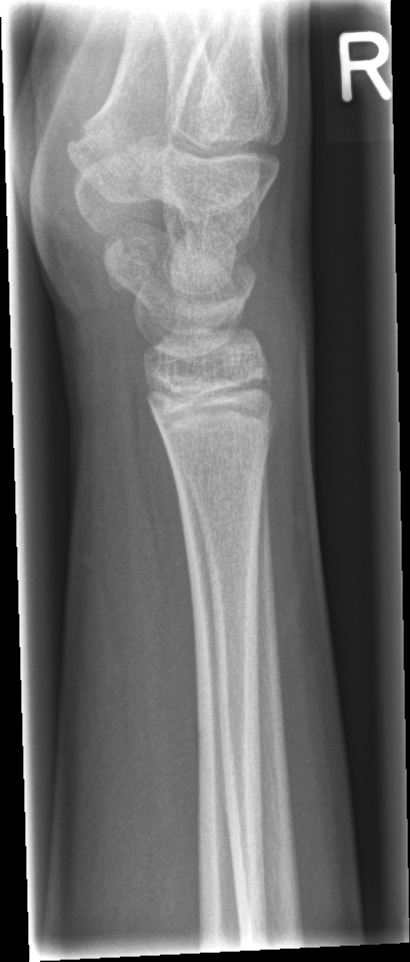 Lateral projection · right wrist plain film · male, 12.2 yo · presentation radiograph
{"fracture": "none labeled"}